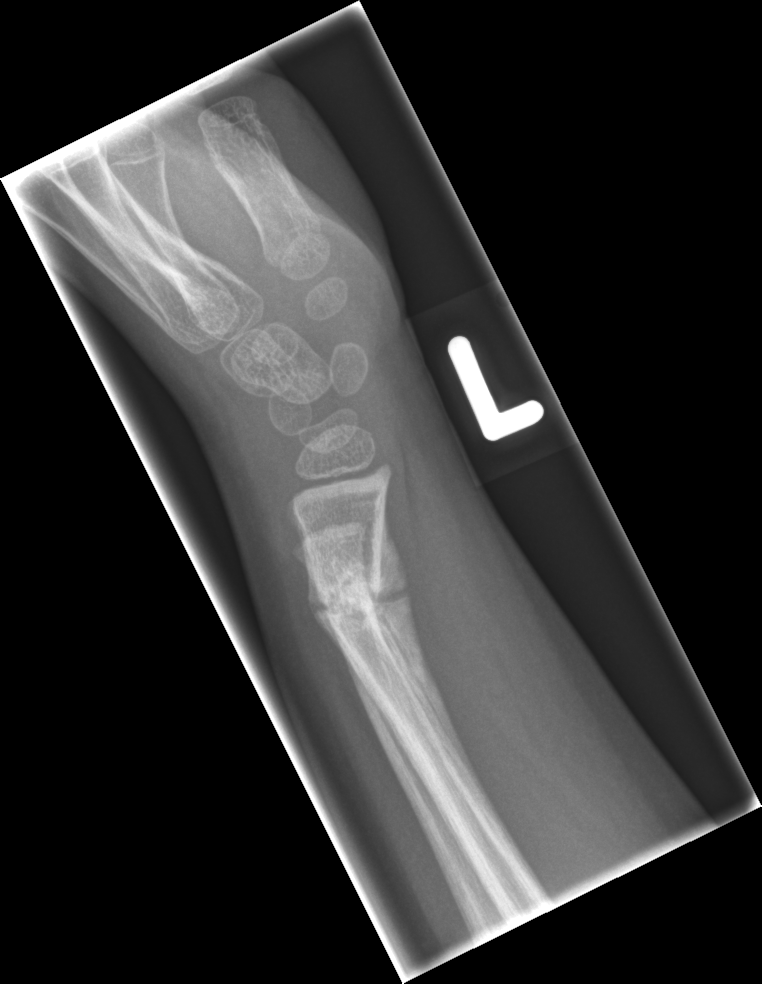 Lat projection | L wrist XR | girl, 4.7 yo | detector: Siemens | image size 762x984
* Periosteal new bone: 370 500 492 812.
* Bone fracture identified at 309 575 394 636.